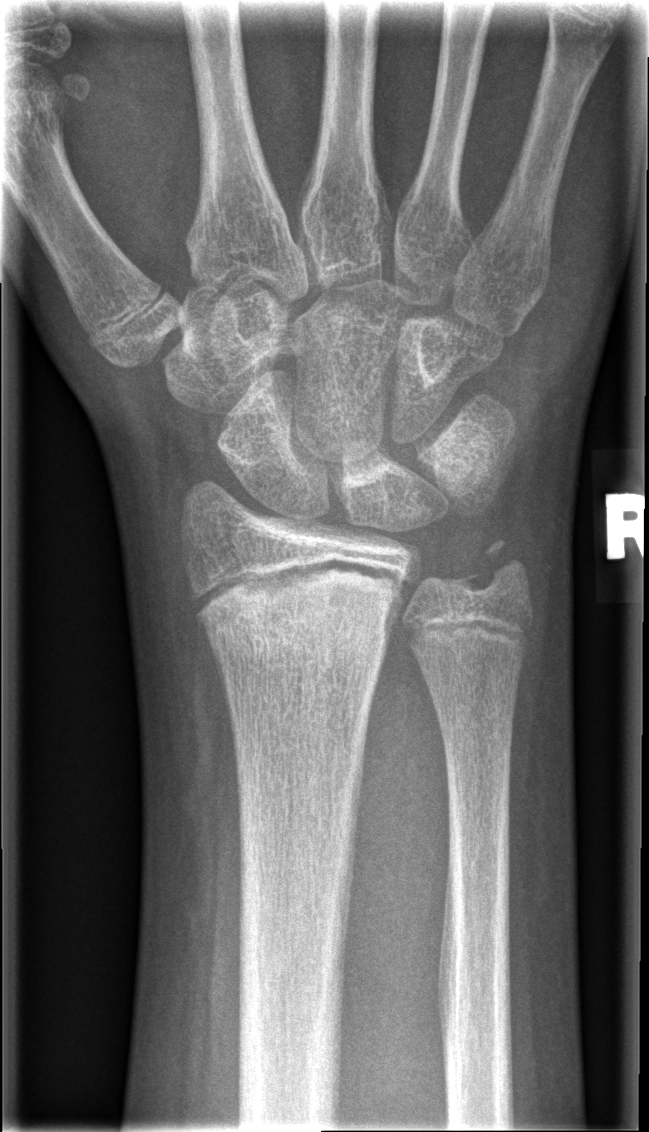
PA | right wrist plain radiograph of the wrist | pediatric patient (boy, age 13.6) | follow-up study —
Findings: Fracture classified AO/OTA 23r-E/2.1; 23u-E/7. Decreased bone density (osteopenia). Fractures — (190, 553, 407, 674), (449, 535, 531, 605).